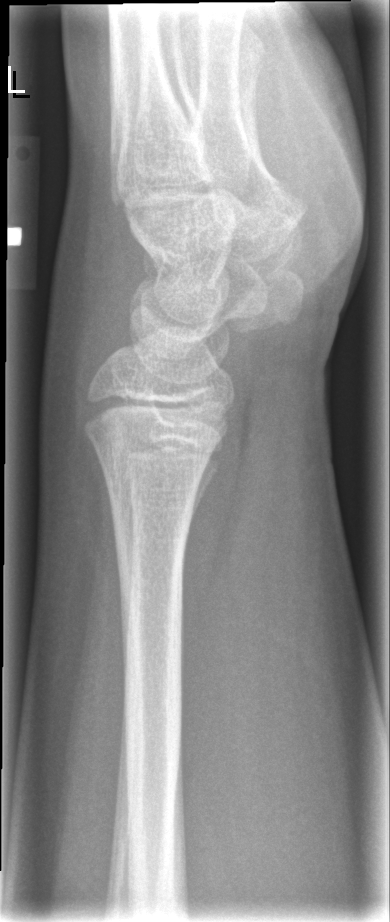
Lateral projection · Lt pediatric wrist radiograph · image width 56.2 mm:
* No fracture annotation.